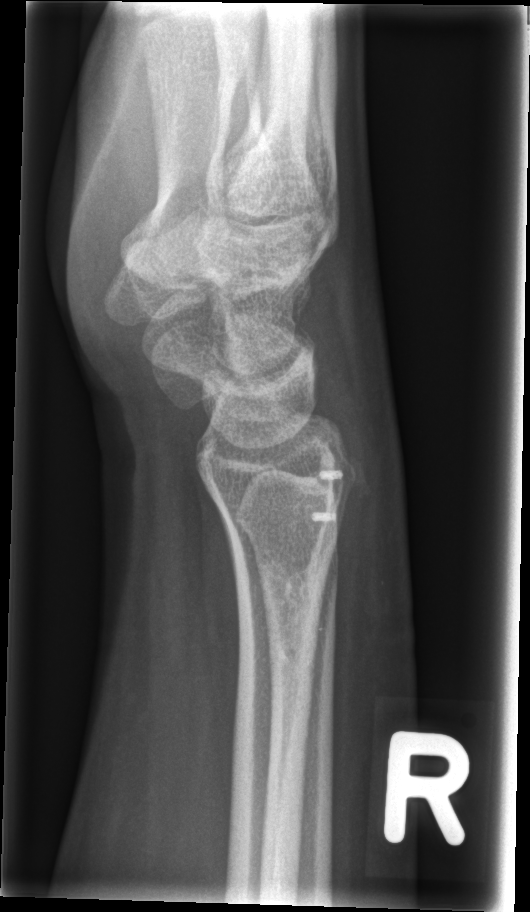

Lateral projection; Rt plain radiograph of the wrist; subsequent exam; image 76.3 mm wide
Metal identified at <307,467>-<348,526>. No fracture labeled.